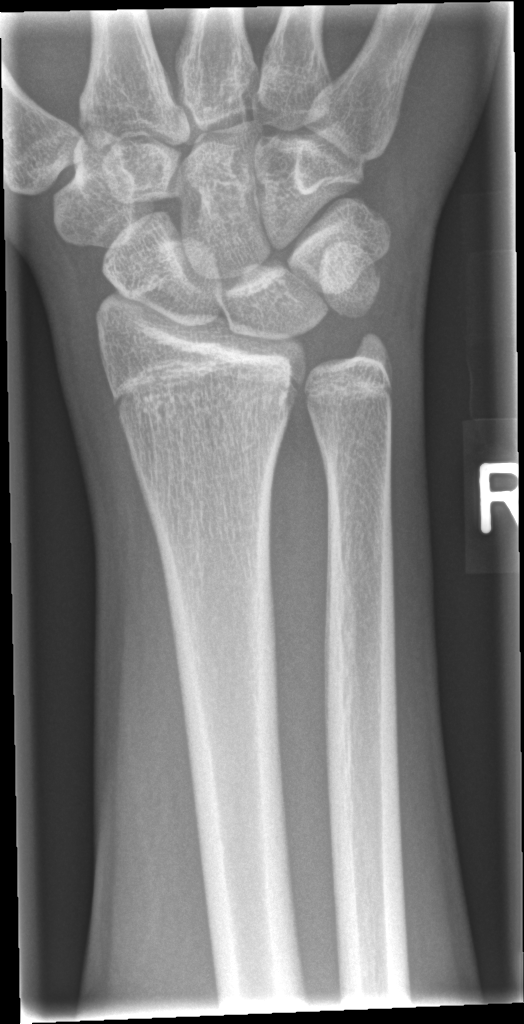
R wrist XR; AP view.
Fx: none labeled